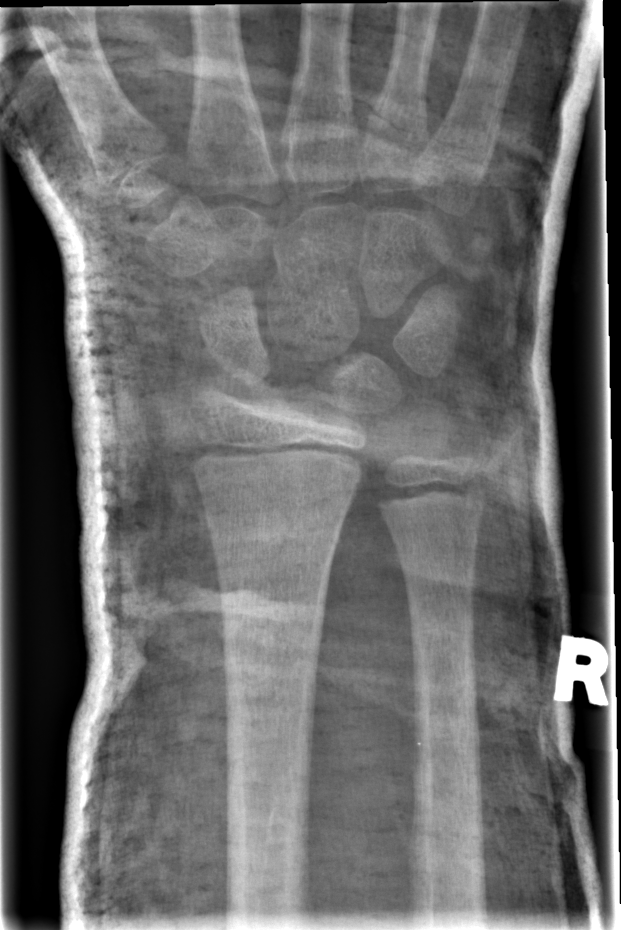 R wrist radiograph; PA/AP; in cast; image width 89.4 mm; 621x930:
{"ao": "23r-M/2.1", "fracture": "present but not clearly seen in this view"}